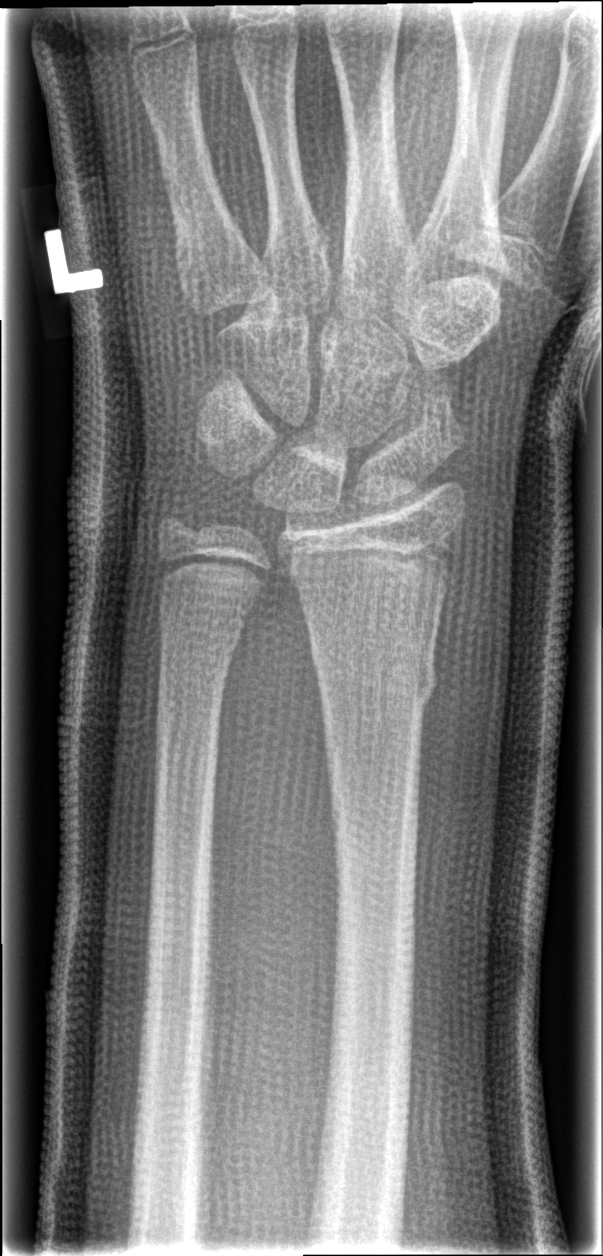
Lt wrist XR, frontal, girl, 9.6 yo, cast in situ, 603x1256
Fx = 1 @ <308,631>-<443,704>